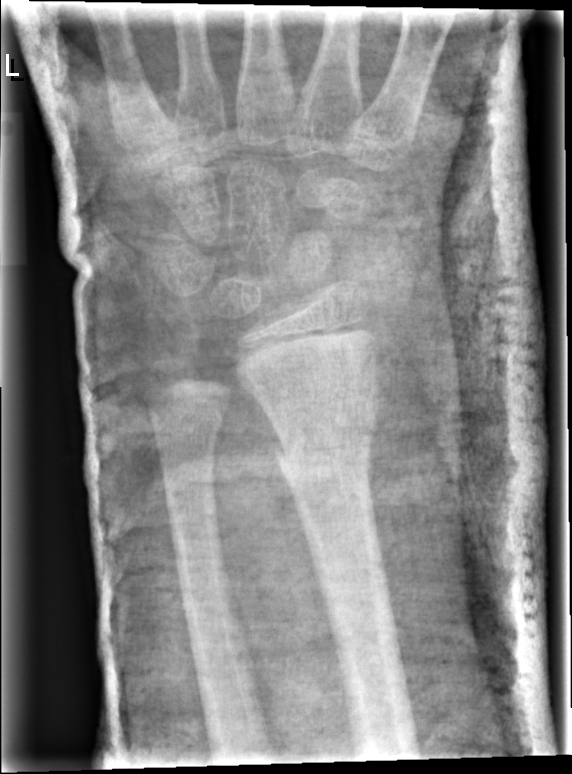
Lt wrist X-ray; posteroanterior view; cast in situ; 572 by 774 pixels.
{
  "_coords": "bounding boxes in image-pixel xyxy",
  "ao": "23r-M/3.1; 23u-M/2.1",
  "fracture": "bbox(264, 427, 379, 477)"
}